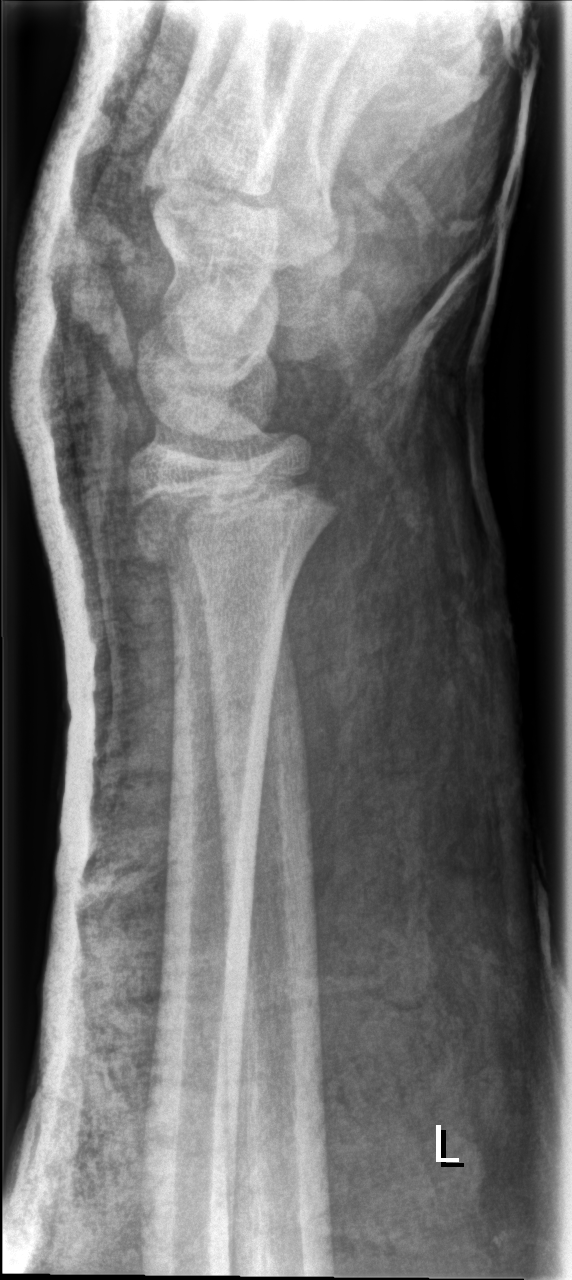
Left wrist X-ray | lat projection | 16.4y M | follow-up | in cast.
fracture: 1 @ <118,463>-<341,570>